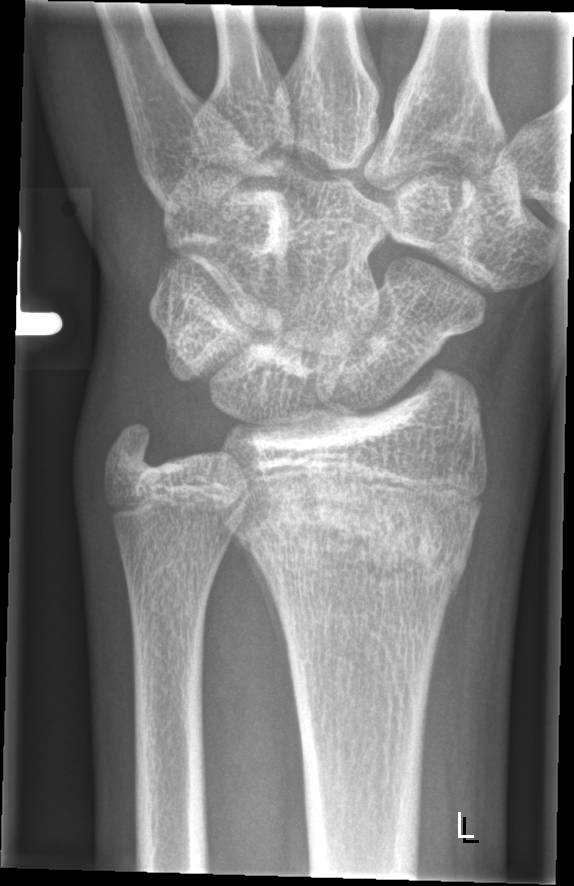
Lt wrist radiograph | posteroanterior | age 17.4 y, male —
Osteopenia.
Periosteal reaction: (242, 538, 298, 693).
AO/OTA classification: 23r-M/3.1.
Bone fracture: (236, 484, 475, 601).